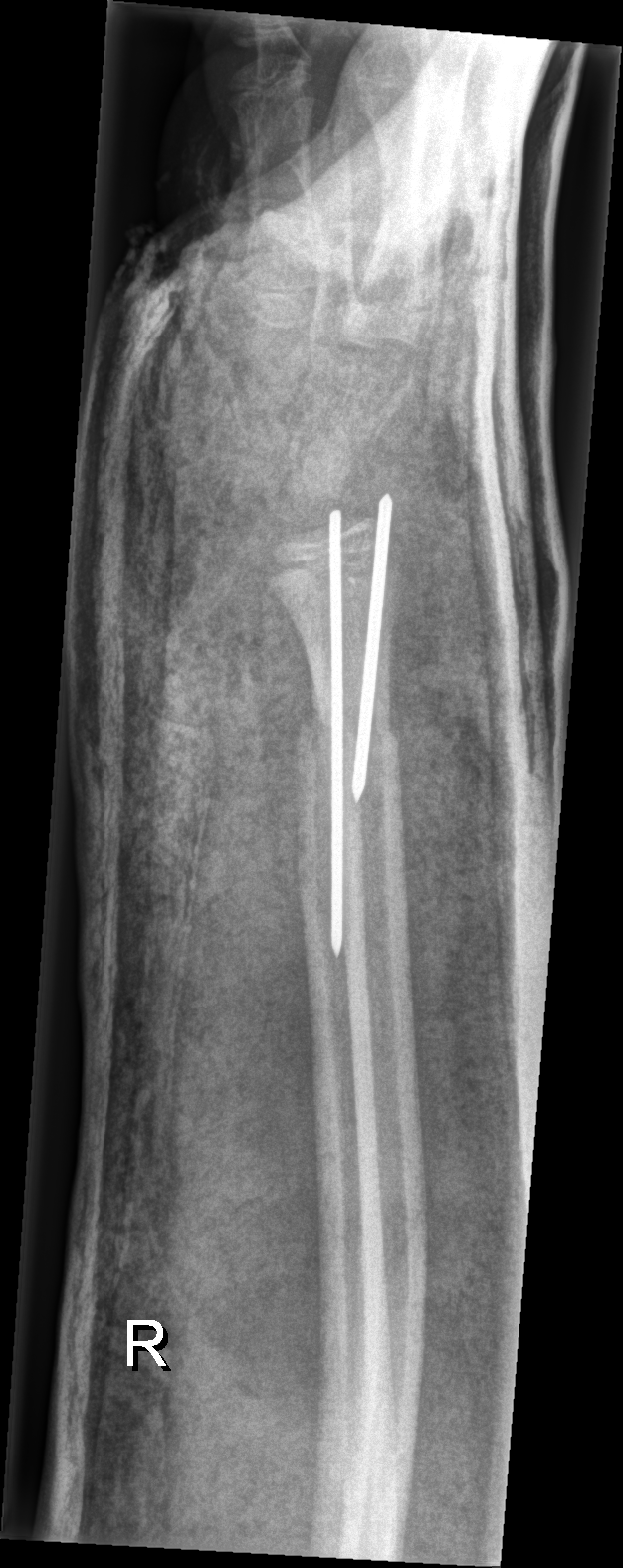

Lateral projection; right pediatric wrist radiograph; in cast.
Bounding boxes in image-pixel xyxy.
AO/OTA classification: 23-M/3.1.
Hardware: [x1=347, y1=488, x2=397, y2=809] [x1=327, y1=506, x2=345, y2=963].
Fx identified at [x1=293, y1=698, x2=403, y2=783].